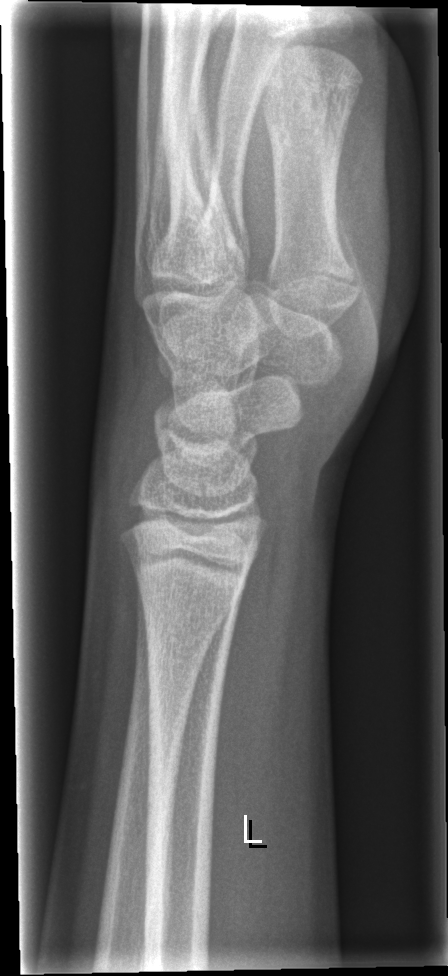
Lateral view, left wrist X-ray.
Fx = none labeled